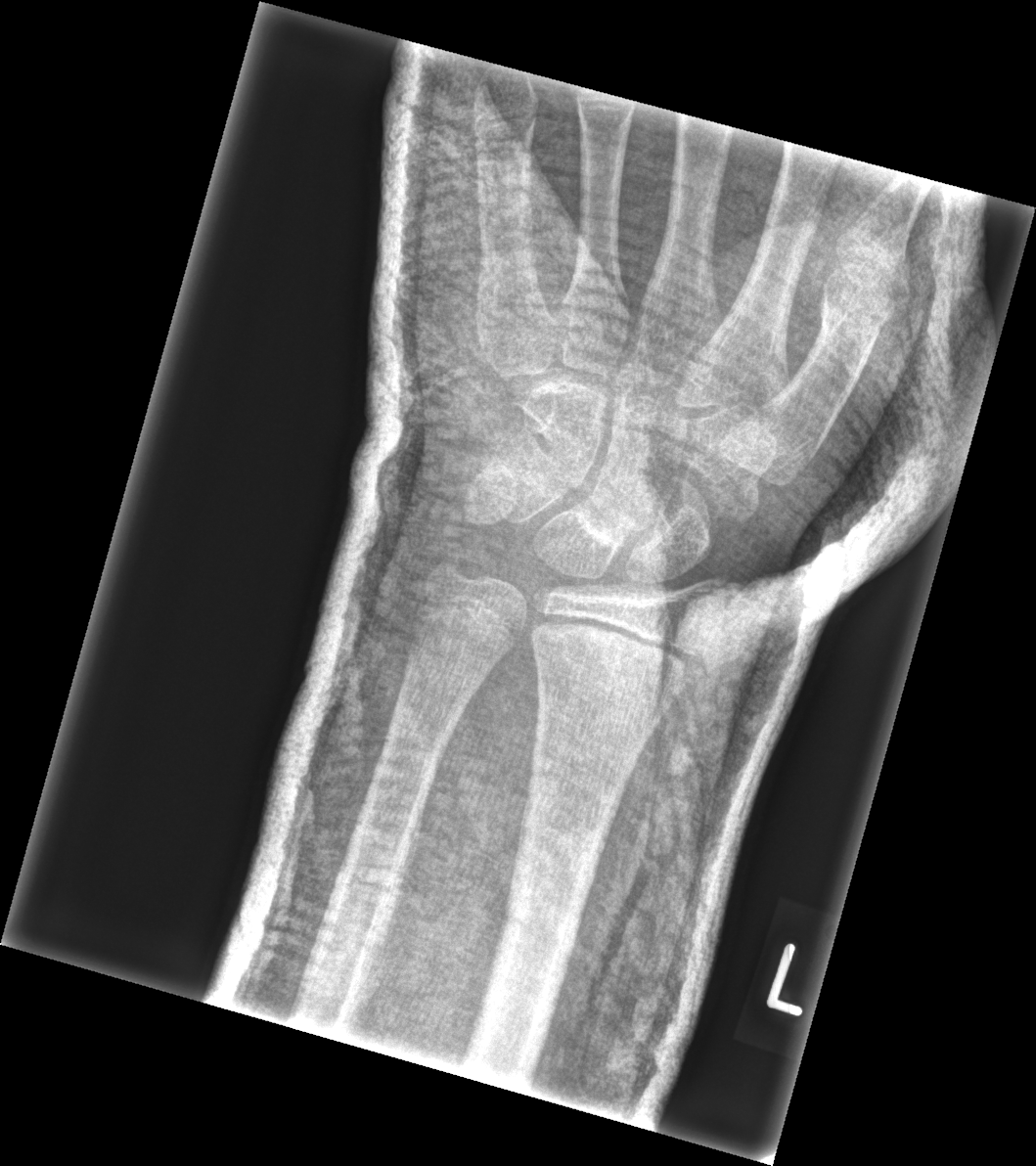
Posteroanterior projection; left wrist plain film; age 13.4 y, girl; cast present.
fracture = present but not clearly seen in this view